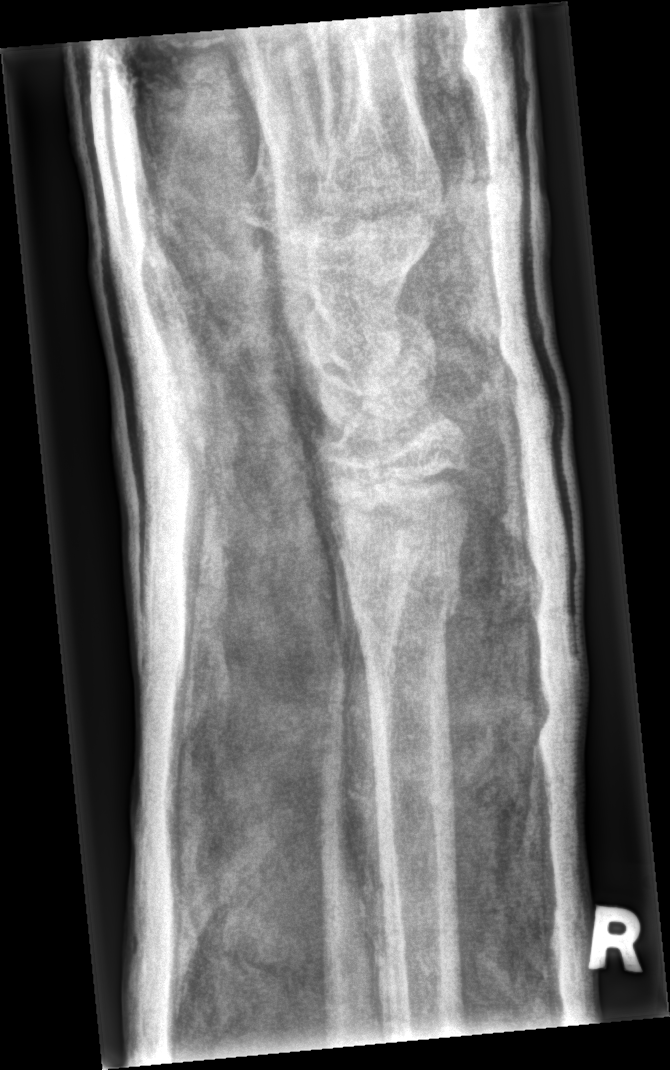

Lat view, R wrist XR, boy, 12.9 yo, in cast:
FINDINGS — Fx: <342,561>-<466,647>.